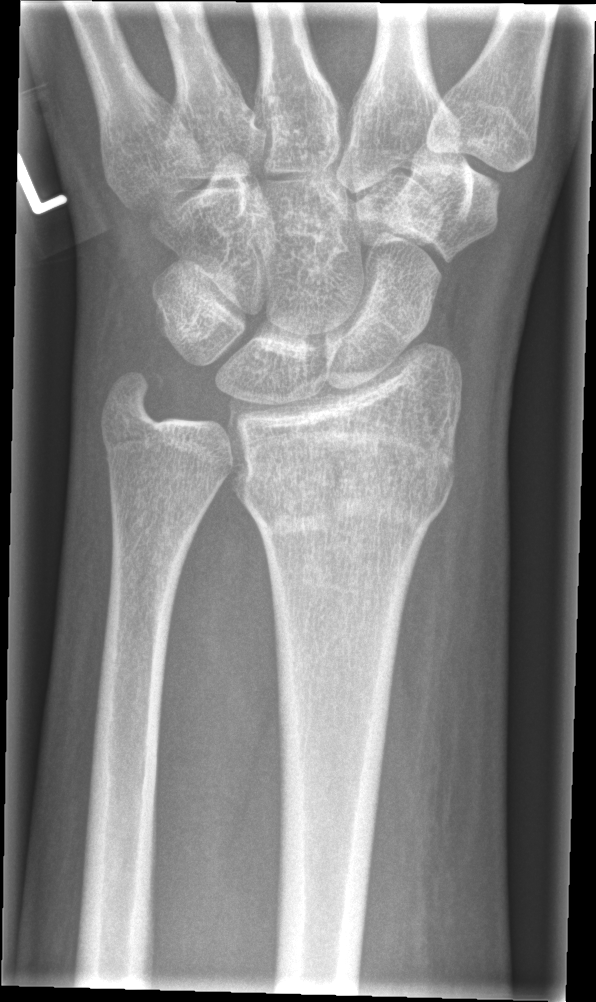
Lt pediatric wrist radiograph, posteroanterior view, 17.3-year-old female.
Coordinates are [x1, y1, x2, y2] in image pixels. Bone fracture: 242,428,460,552; 96,357,168,433. Fracture classified AO/OTA 23r-M/3.1; 23u-E/7.